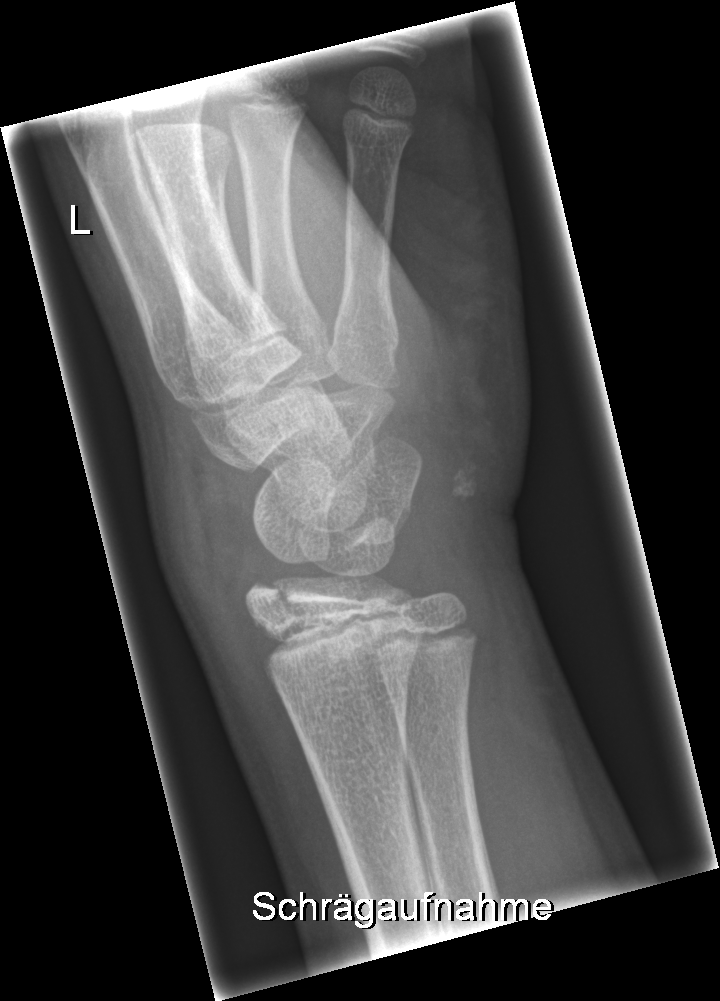
Oblique, left wrist radiograph, 13.1-year-old boy
Fx — bbox(241, 575, 342, 641).